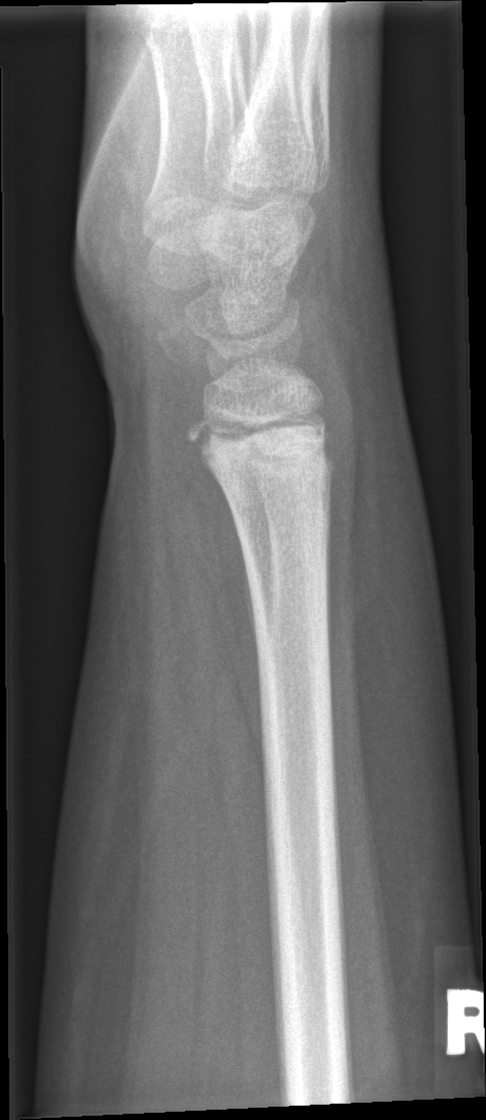
Rt wrist radiograph · lateral view · pediatric patient (boy, age 10.8)
(pixel coordinates, top-left origin, xyxy)
Osteopenia = present
Fx = 1 @ (left=184, top=404, right=344, bottom=534)